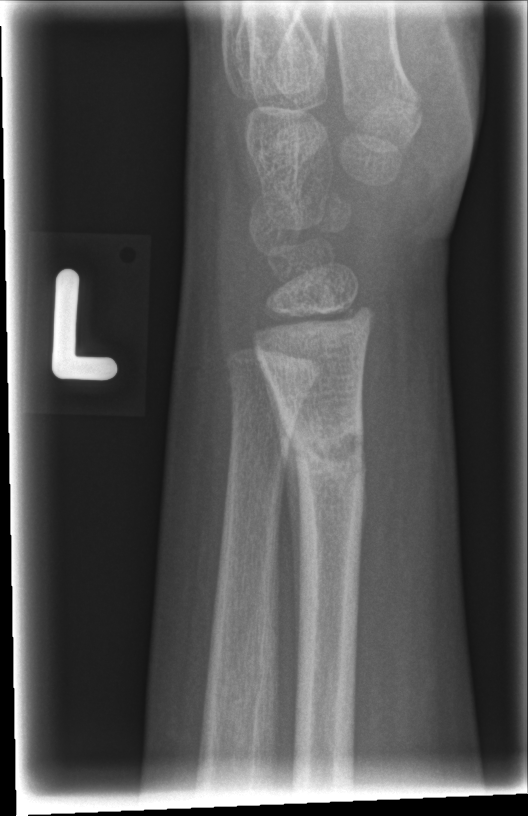
Left pediatric wrist radiograph; lat
(pixel coordinates, top-left origin, xyxy)
Bone fracture: 283 414 368 496
Periosteal reaction: 1 @ 261 365 302 693
Osteopenia: present